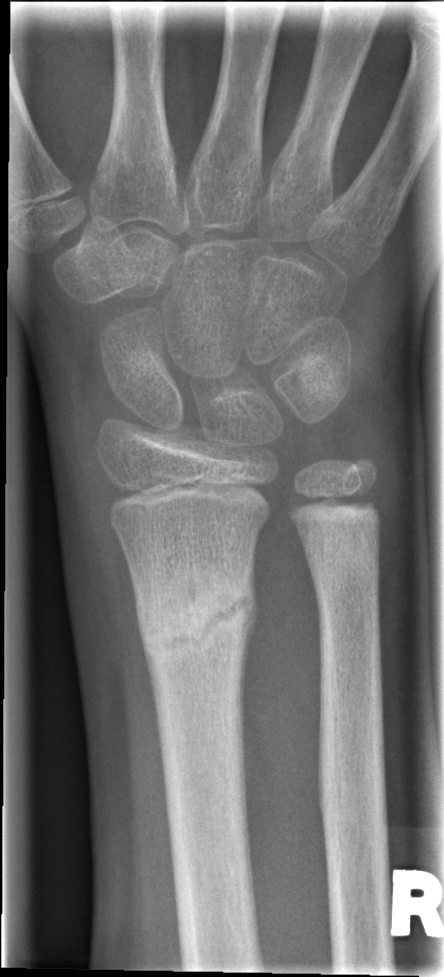
Right wrist pediatric wrist radiograph | AP | female, 8.5 yo | 444 x 977 px —
- Boxes as x1,y1,x2,y2 (top-left / bottom-right, pixel units).
- Osteopenia.
- Periosteal new bone identified at [x1=241, y1=551, x2=260, y2=730].
- AO/OTA classification: 23-M/3.1.
- Fractures — [x1=134, y1=561, x2=259, y2=680]; [x1=304, y1=521, x2=382, y2=599].